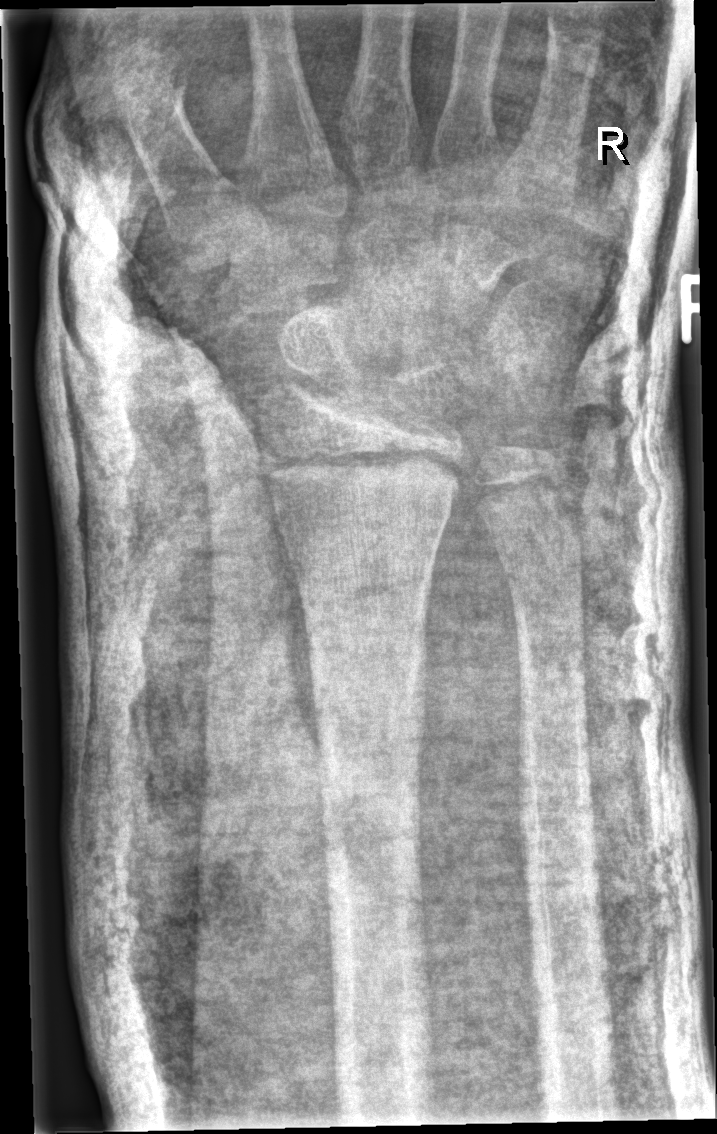

Right wrist radiograph; AP projection; male, 13.5 yo; subsequent exam; image width 103.2 mm.
{
  "ao": "23r-E/2.1; 23u-E/1",
  "fracture": "<261,435>-<472,520>"
}